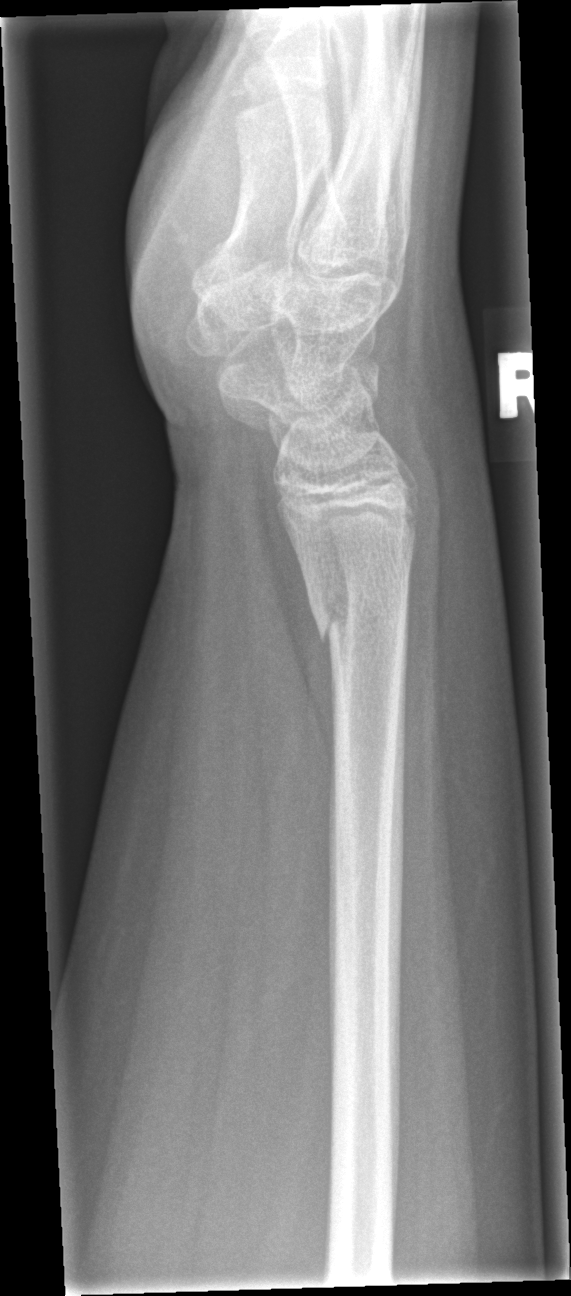
R wrist plain film · lateral · pediatric patient (girl, age 11.9) · index exam · 571 x 1296 px
Q: Any fracture seen?
A: Bone fracture — bbox(302, 568, 413, 655)